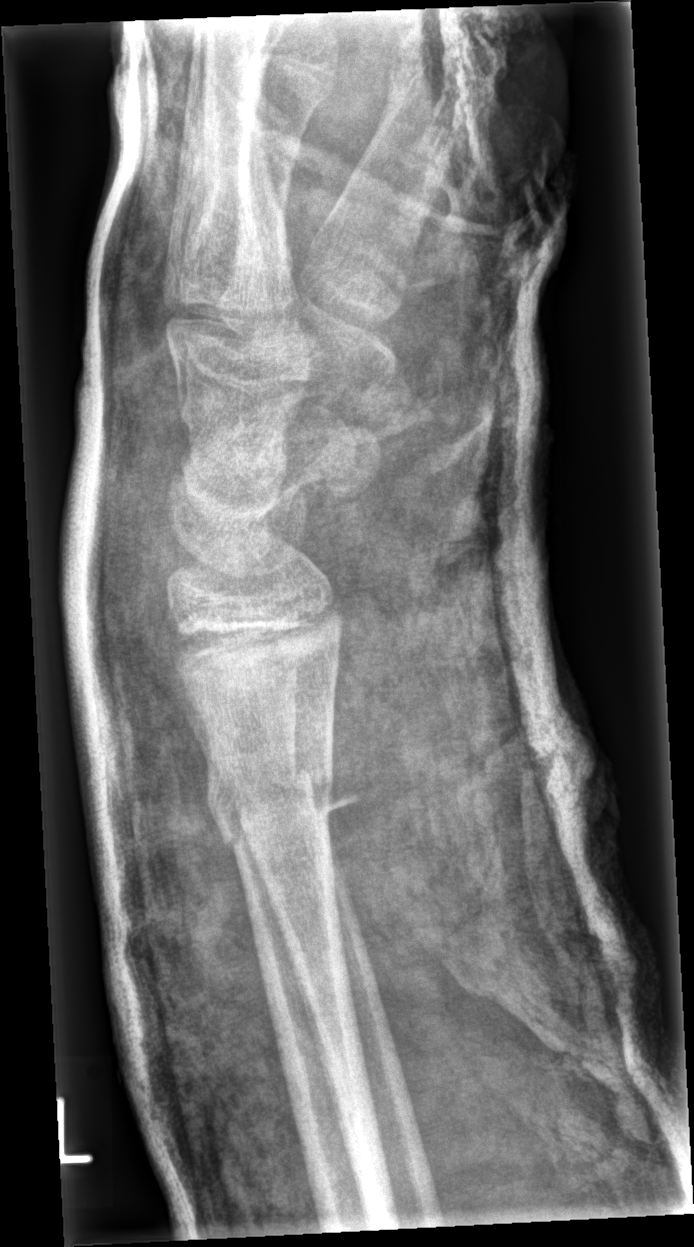

Left plain radiograph of the wrist; lateral projection; cast present; detector: Siemens.
FINDINGS — (boxes as x1,y1,x2,y2 (top-left / bottom-right, pixel units)) Bone fracture: [x1=201, y1=752, x2=339, y2=852]. AO code 23-M/3.1; 23u-E/7.